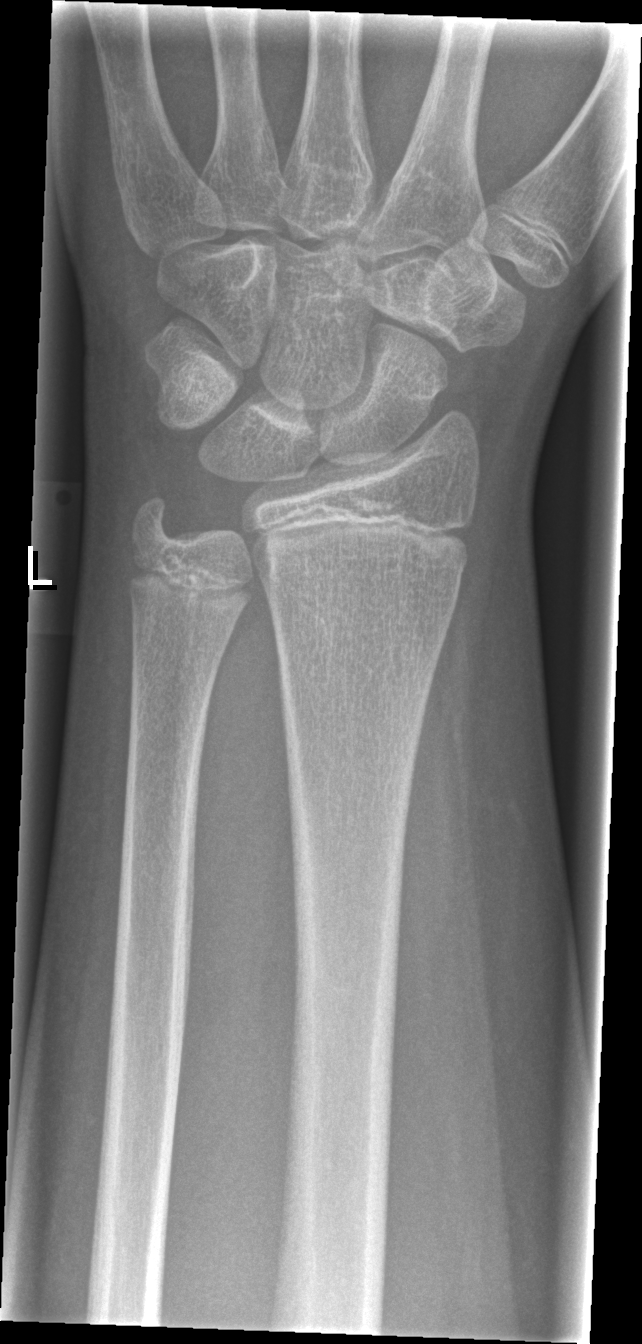 Lt wrist plain film, PA/AP view, 13.3-year-old boy, image 92.4 mm wide.
fracture = none labeled